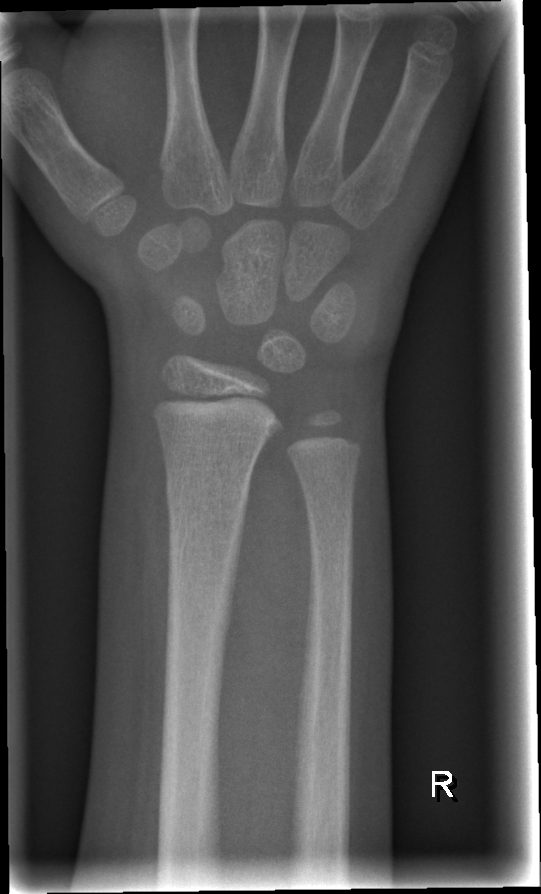 Right wrist radiograph; PA/AP view; 6.1y F; presentation radiograph; 77.9 mm image width:
Findings: (boxes as x1,y1,x2,y2 (top-left / bottom-right, pixel units)) Fx identified at (left=161, top=476, right=254, bottom=535). AO/OTA classification: 23r-M/2.1.